Lat projection | left wrist plain film | 7-year-old boy | follow-up study

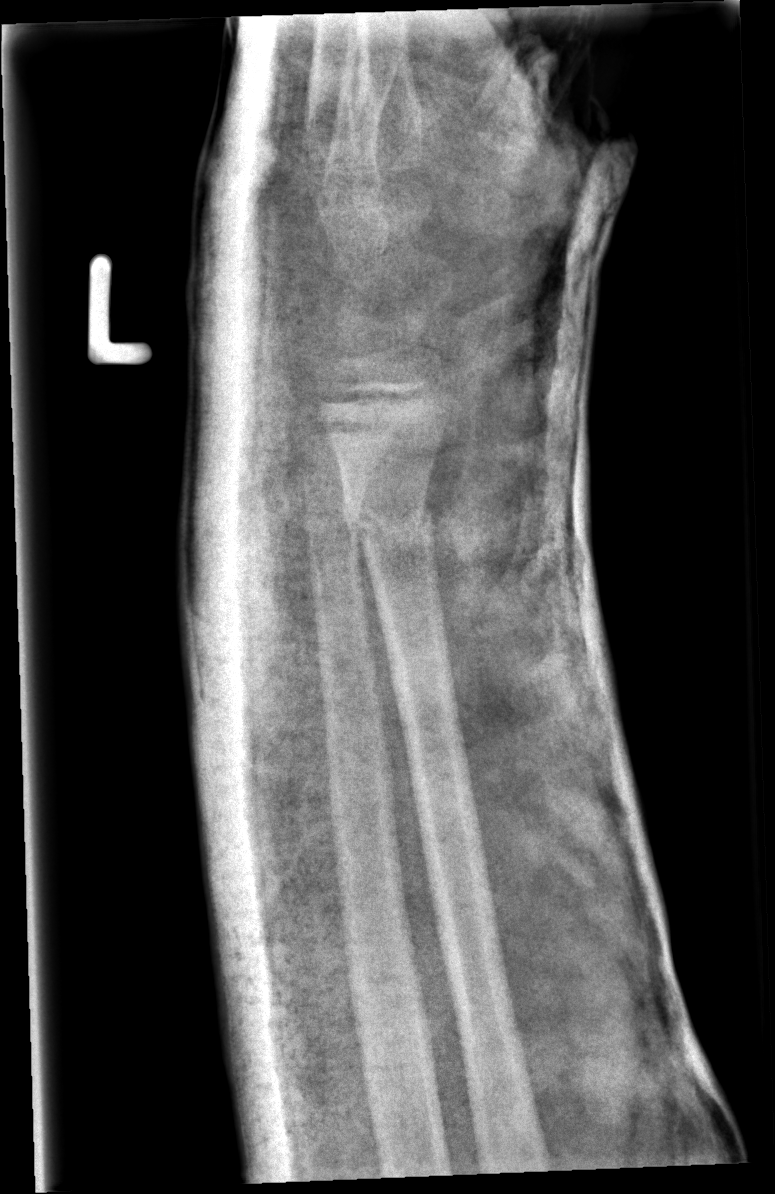

Fx: bbox(340, 487, 441, 561), bbox(301, 492, 366, 564)